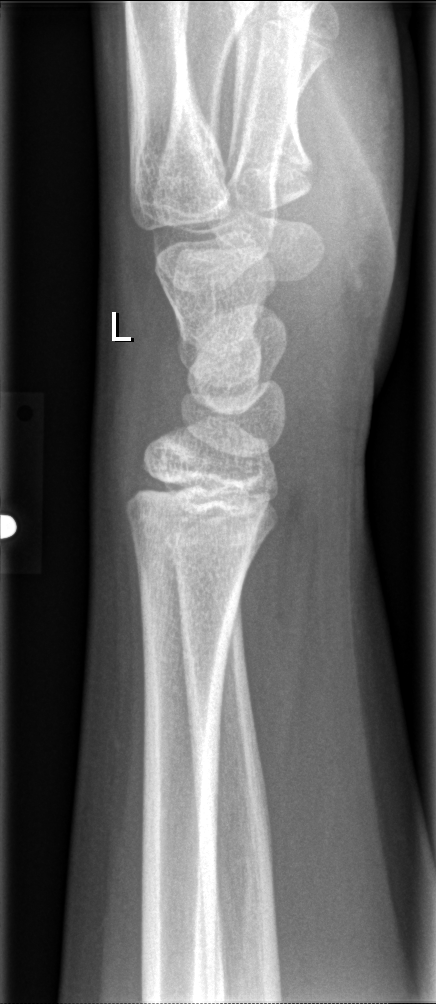

Lt plain radiograph of the wrist · lat · male, 12.8 yo
bone fracture: none labeled